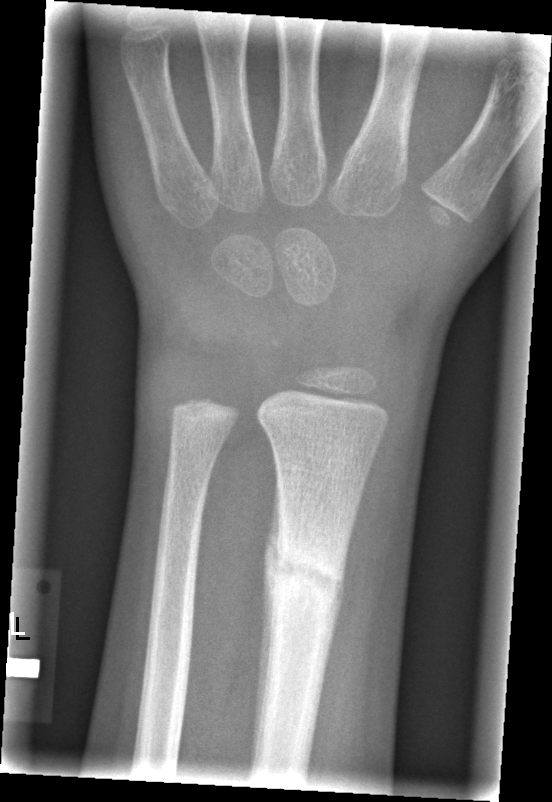
PA/AP projection · L plain radiograph of the wrist · 5.7-year-old boy · follow-up study
osteopenia = present
AO/OTA = 23r-M/3.1
periosteal reaction = 2 @ [249, 466, 280, 781], [319, 552, 346, 700]
Fx = [262, 540, 349, 616]